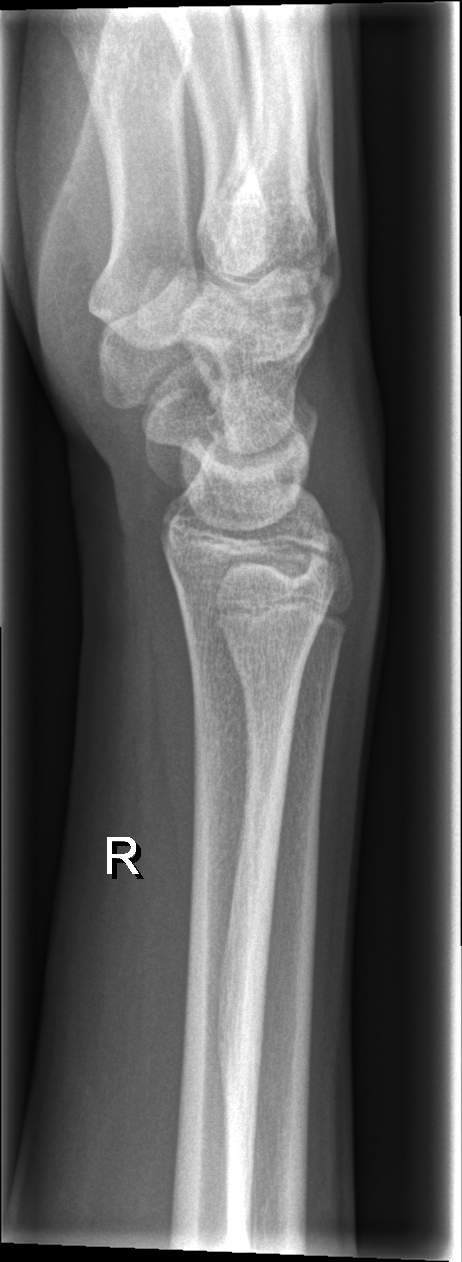 Lateral projection · right wrist X-ray · equivocal findings.
No Fx annotated.